Posteroanterior projection; L wrist plain film; 10.6-year-old male
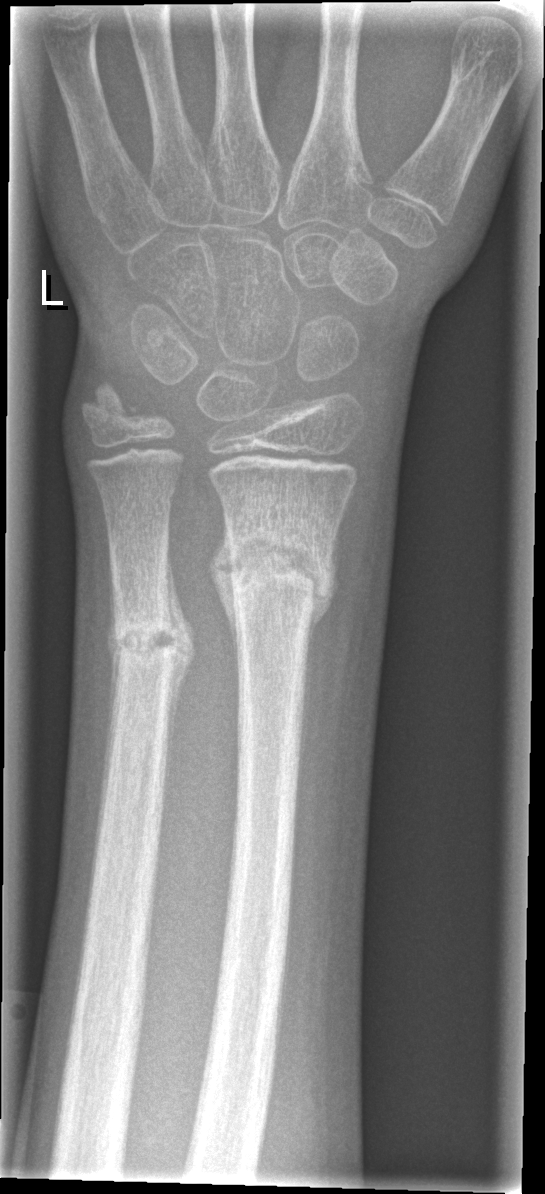
5 periosteal thickening at <164,545>-<198,786>; <292,619>-<316,864>; <208,512>-<240,672>; <311,531>-<341,633>; <105,562>-<122,736>. Three Fx at <210,522>-<339,638> <105,610>-<195,683> <79,379>-<148,445>. Reduced bone mineral density.